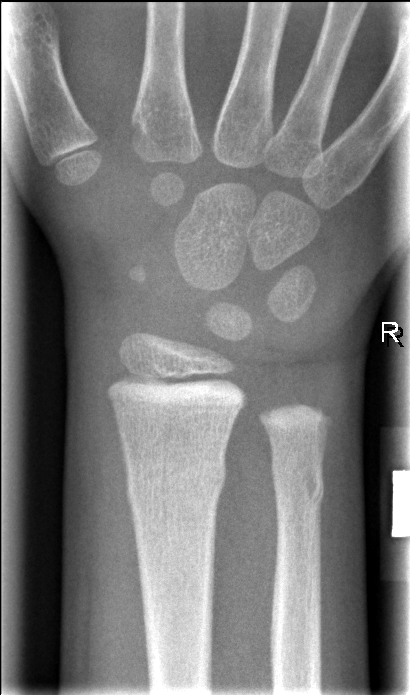 PA projection · R pediatric wrist radiograph · 3.7y F · 410 by 695 pixels
Bone fracture = bbox(123, 453, 230, 513) bbox(269, 460, 328, 509)
AO code = 23-M/2.1